Posteroanterior projection, left plain radiograph of the wrist, 11.9-year-old female, subsequent exam, 552 x 1242 px: 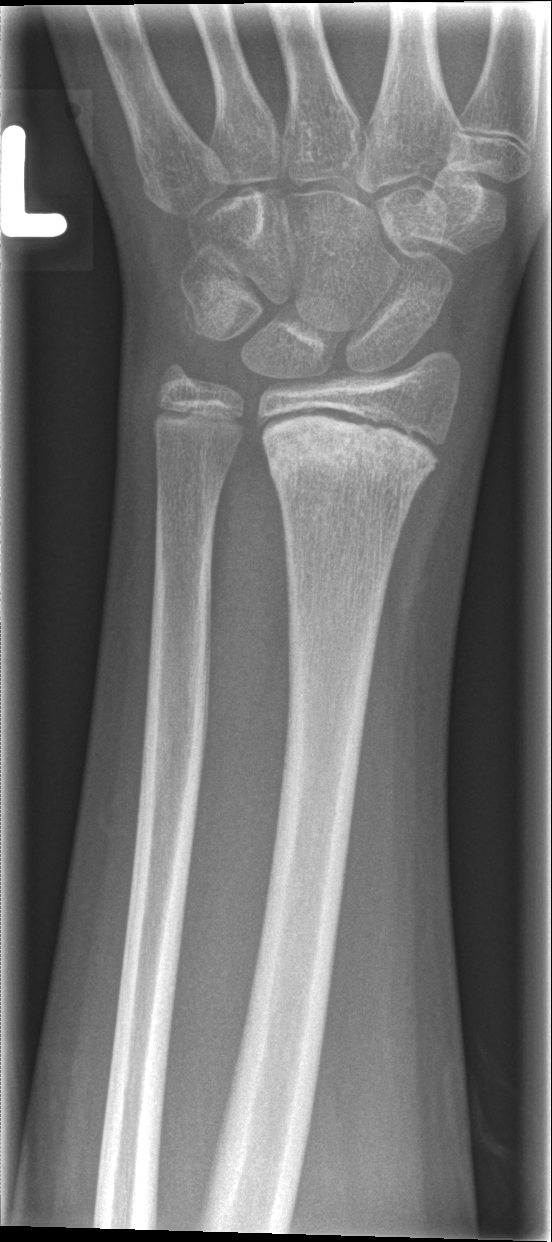 AO code 23r-M/3.1.
One fracture at [258, 411, 446, 501].